Lat projection | L wrist XR | 8.8y F. 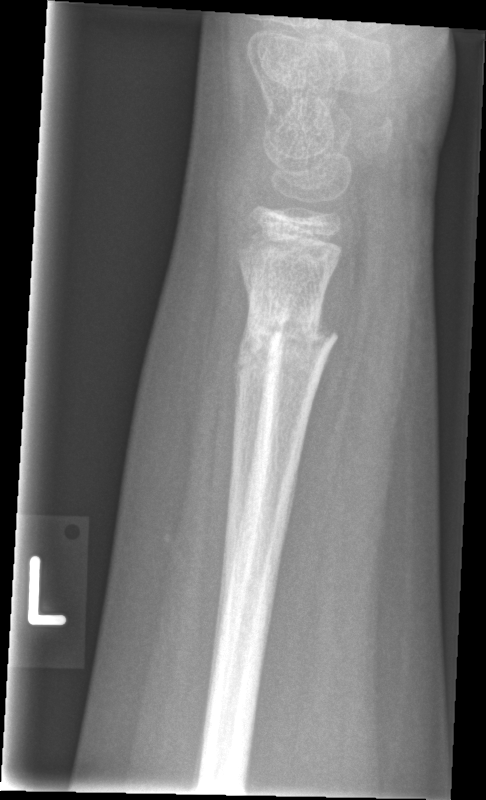 fracture: 1 @ (233, 307, 341, 363)
osteopenia: present